Lat view · right wrist plain radiograph of the wrist · initial study —

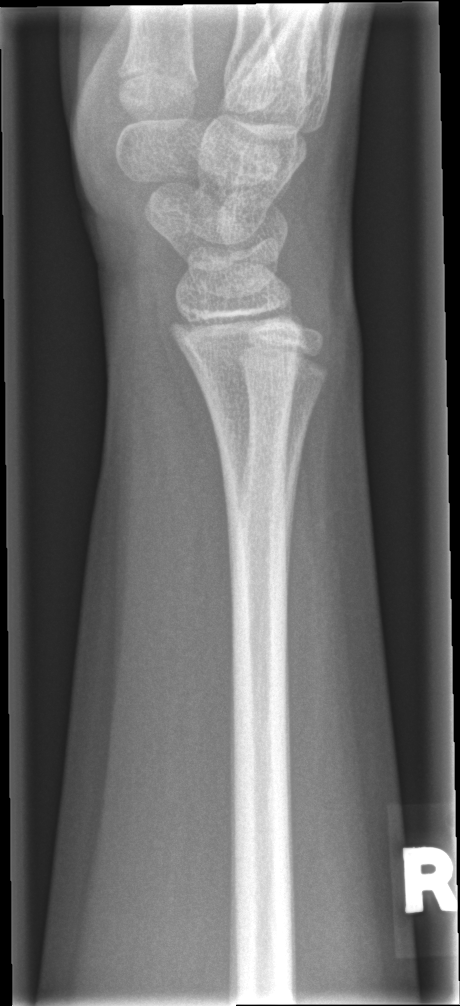 No Fx annotated.